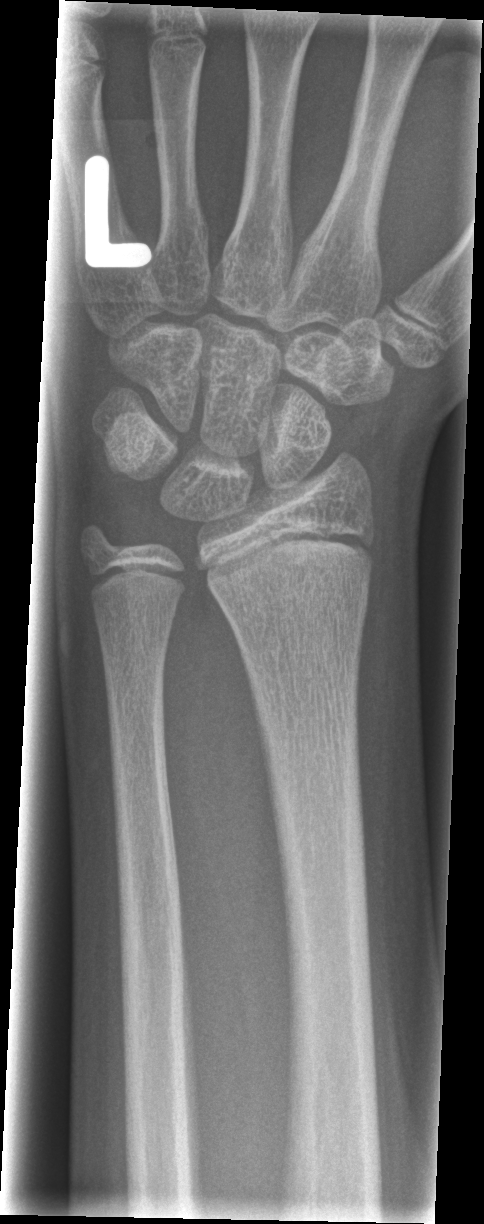
Left wrist XR; posteroanterior; presentation radiograph; image size 484x1224.
Fracture present but not clearly seen in this view.